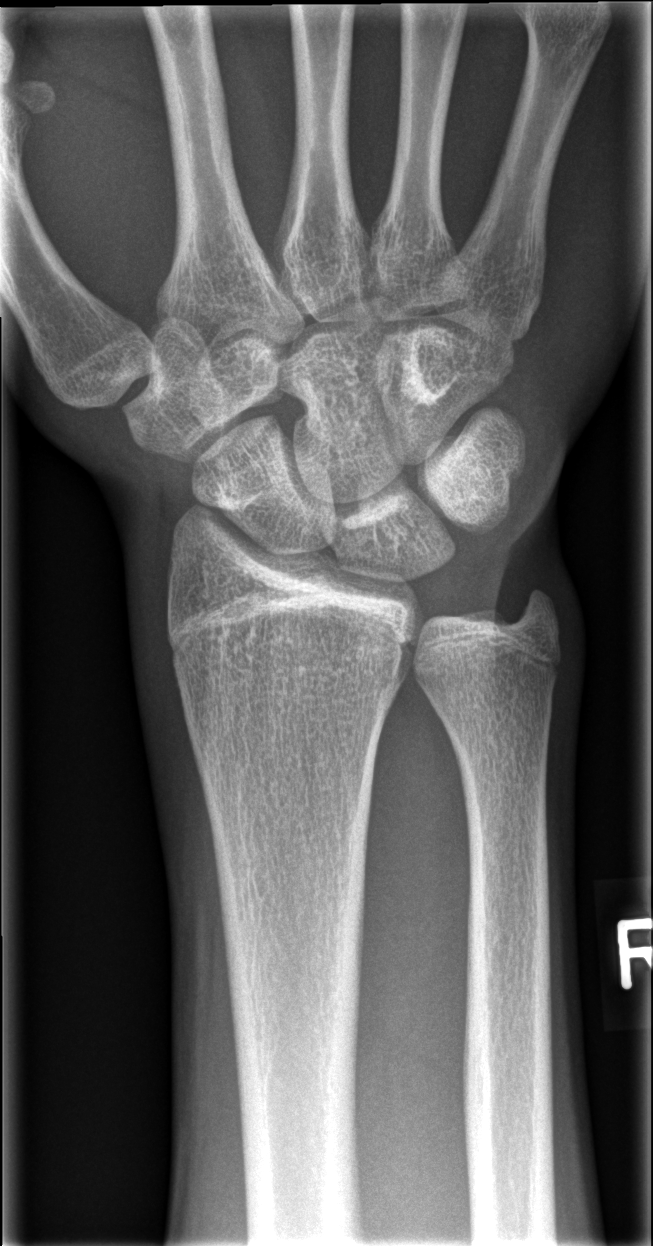

PA; Rt wrist plain film —
Fx: none.